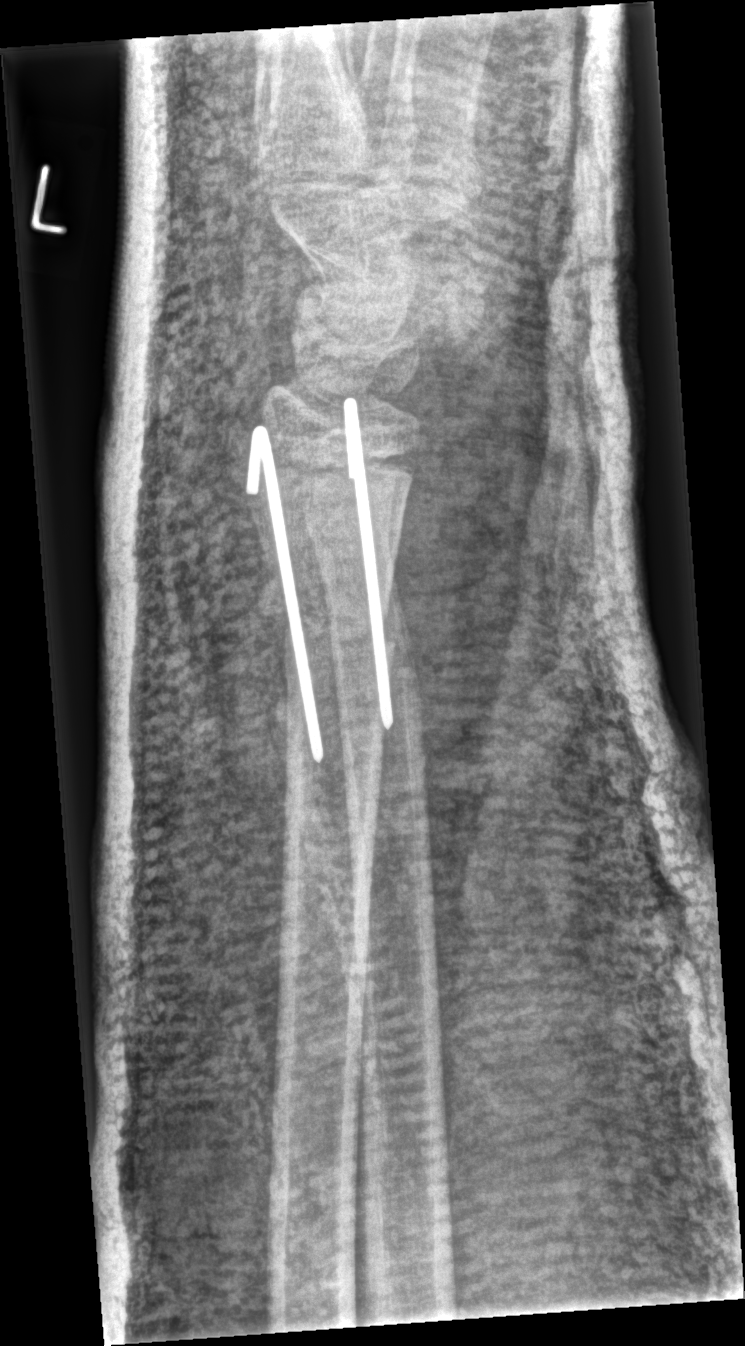
Left wrist plain film · lat projection · Siemens · image size 745x1346.
(coordinates are [x1, y1, x2, y2] in image pixels)
Q: Is there a fracture?
A: Fracture: [x1=286, y1=616, x2=419, y2=682]
Q: Locate any hardware.
A: Two hardware at [x1=243, y1=426, x2=330, y2=769] [x1=346, y1=397, x2=397, y2=744]